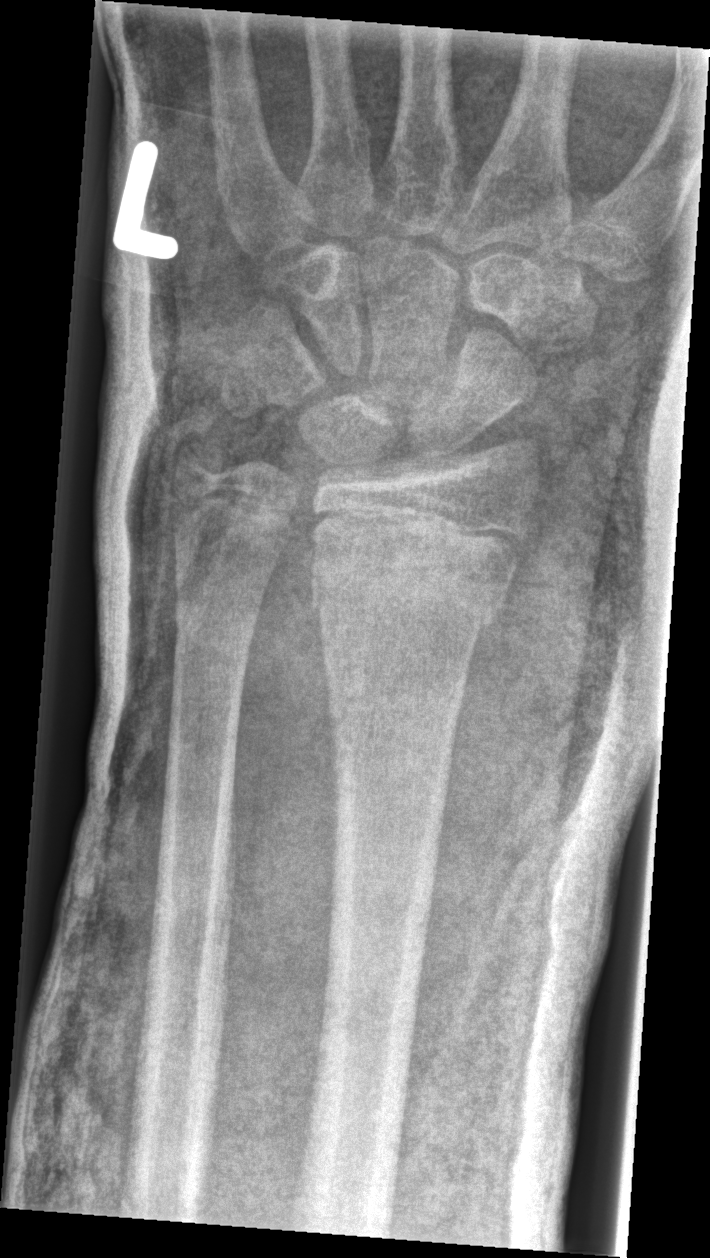
PA/AP projection · left wrist XR · in cast
(coordinates are [x1, y1, x2, y2] in image pixels)
Q: Is there a fracture?
A: Bone fracture — [x1=306, y1=540, x2=509, y2=649]
Q: AO code?
A: Fracture classified AO/OTA 23r-M/3.1; 23u-E/7